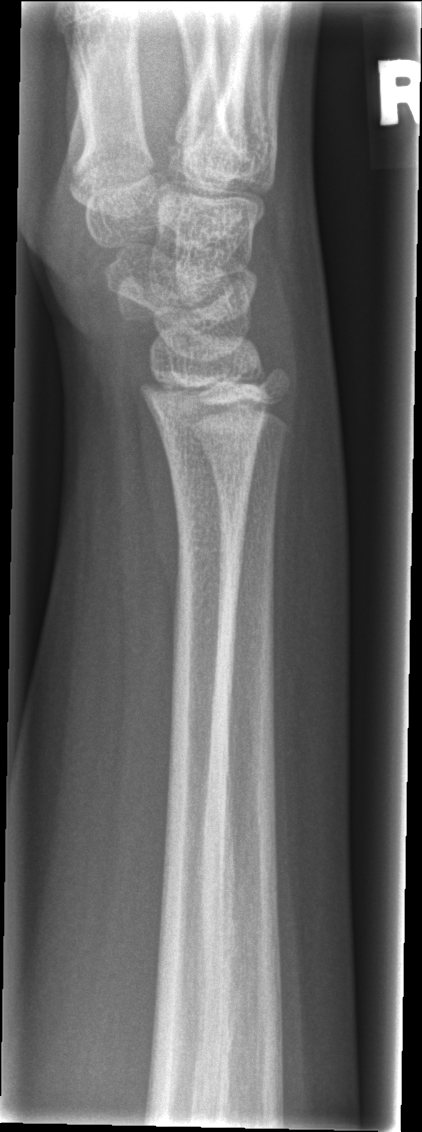

Right plain radiograph of the wrist · lateral · pediatric patient (female, age 9.1) · presentation radiograph · Siemens.
Q: Fracture present?
A: Fx: none